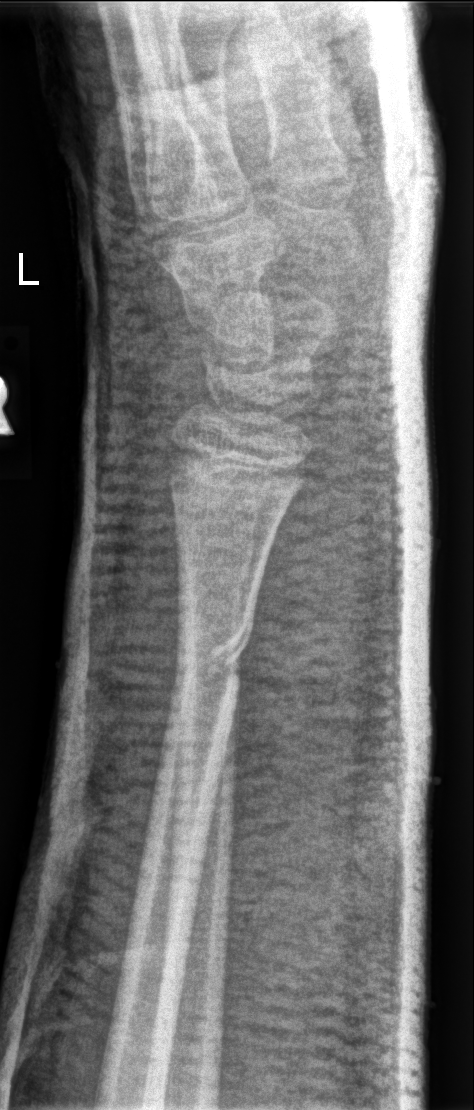 Lateral | left wrist XR | 10.8-year-old male | cast in situ | Siemens | image size 474x1110
Fx = [168, 611, 255, 709]